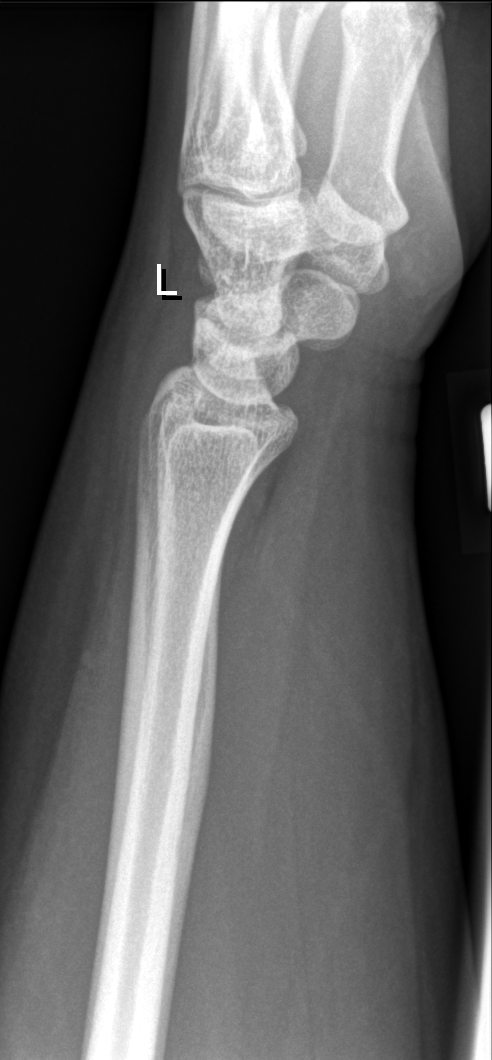
Left wrist radiograph | lateral projection | Siemens.
Fx: none labeled